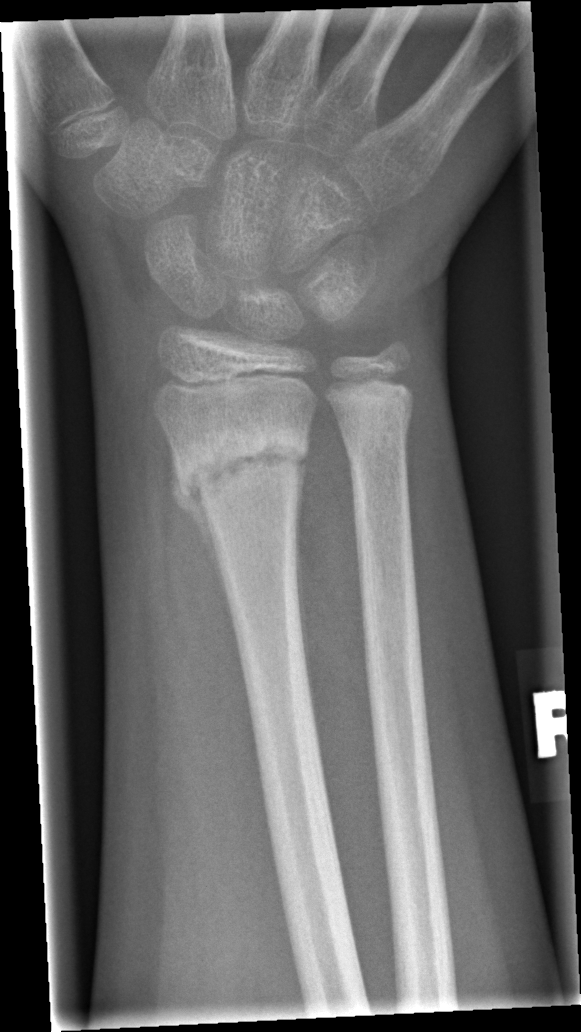
Right wrist plain film · PA/AP view · female, 8.1 yo
FINDINGS: (bounding boxes in image-pixel xyxy) Decreased bone density (osteopenia). Two periosteal thickening at (left=169, top=439, right=237, bottom=635) (left=295, top=453, right=319, bottom=744). Fracture: (left=170, top=410, right=317, bottom=514), (left=327, top=382, right=418, bottom=456).